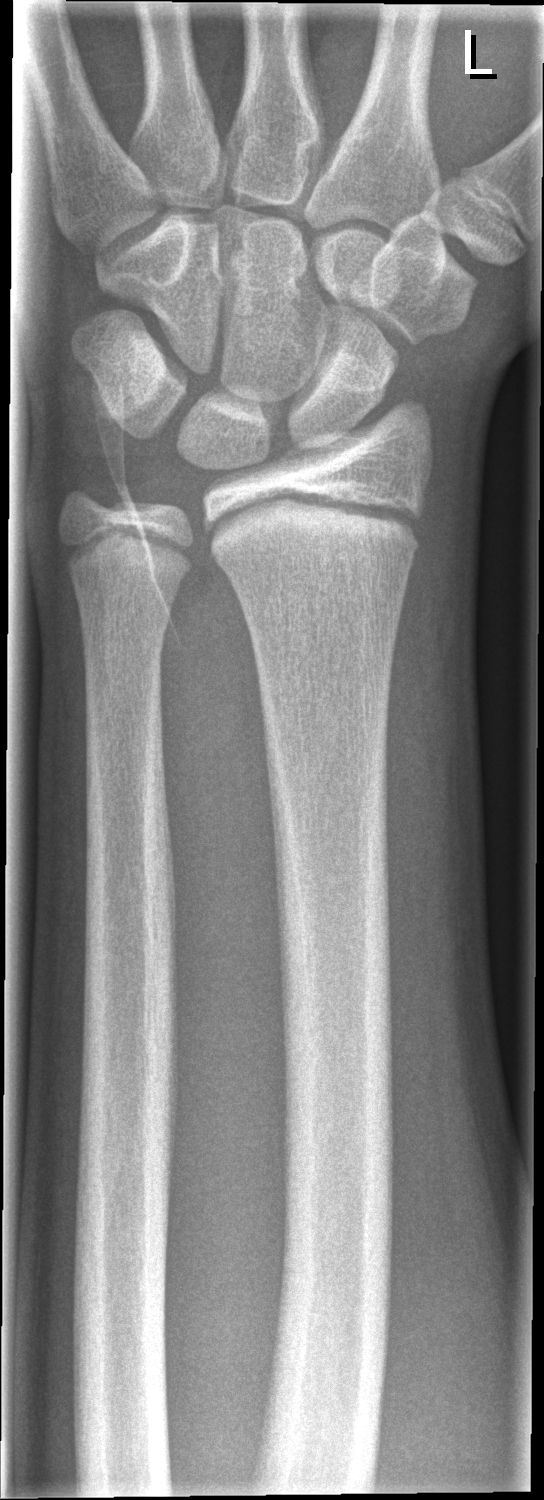
Left wrist radiograph | AP —
FINDINGS — Fracture present, but no bounding box because it is not clearly seen in this view.